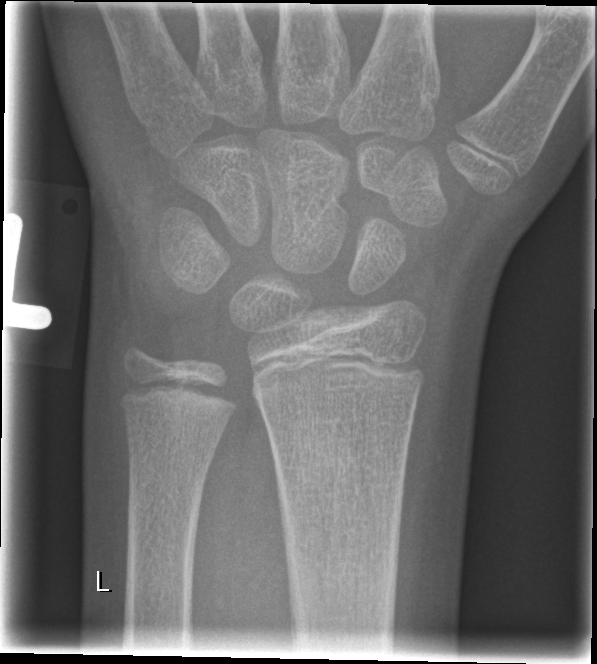
Frontal · left wrist X-ray · 11.2-year-old male
FINDINGS: Fx: none.